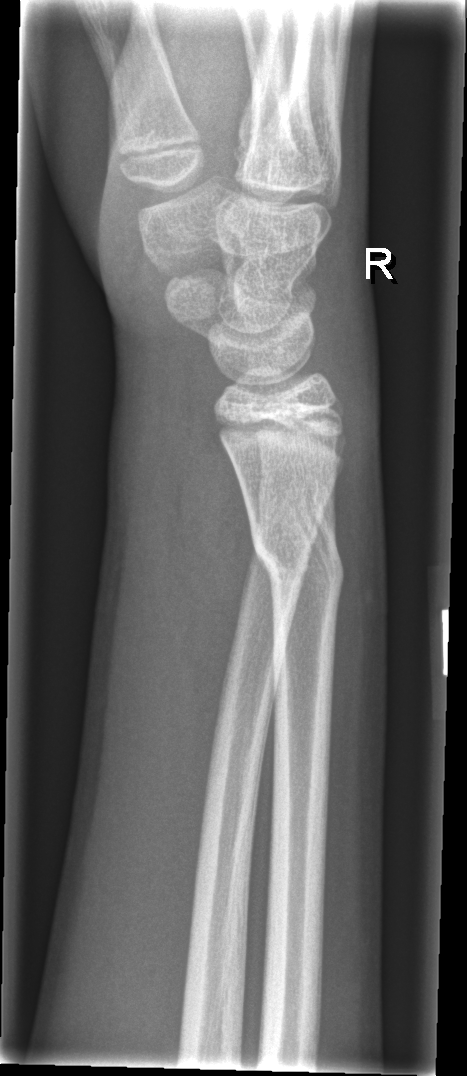

Lateral view, R pediatric wrist radiograph, 11y F, detector: Siemens, 67.2 mm image width, 467 x 1076 px:
Pronator quadratus fat-pad sign: 166 358 257 780.
Bone fracture: 243 501 349 612.